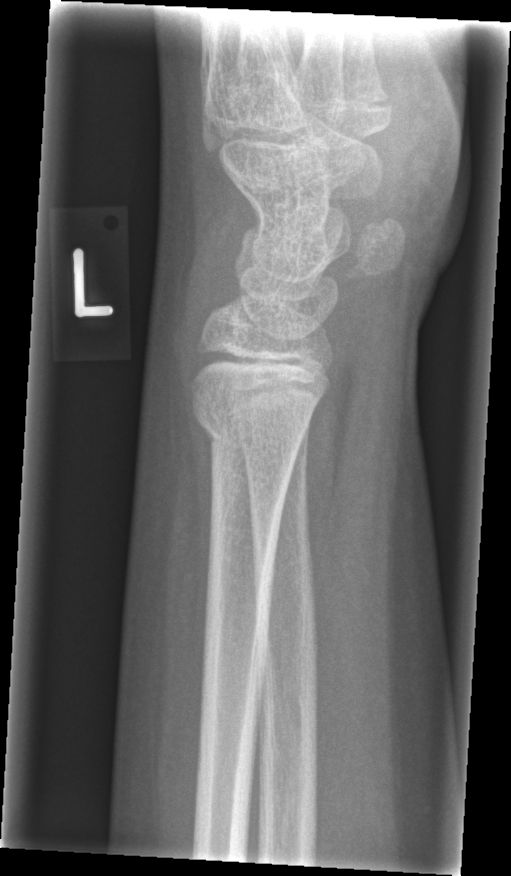
Lat view | left plain radiograph of the wrist —
FINDINGS — Bone fracture identified at 190 393 310 467.